Rt wrist plain film; lat projection; pediatric patient (male, age 11.3); 404 x 913 px 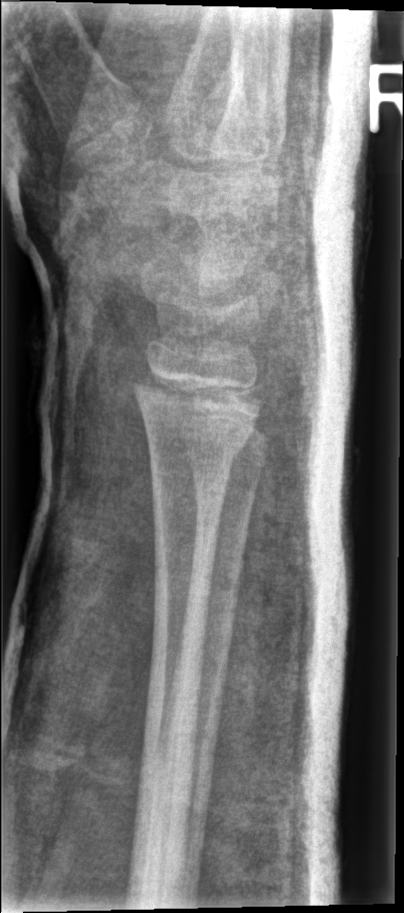

(pixel coordinates, top-left origin, xyxy)
AO code = 23r-E/2.1; 23u-E/7
Bone fracture = 1 @ <140,397>-<259,477>